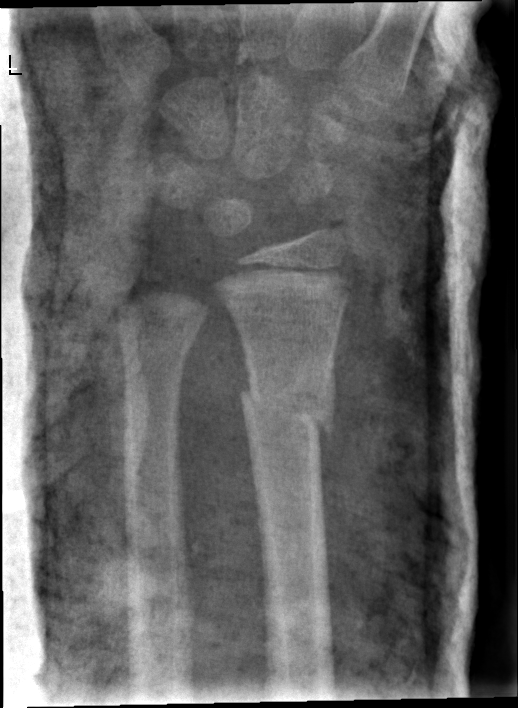
Left wrist plain film · AP
(bounding boxes in image-pixel xyxy)
Q: AO code?
A: AO code 23r-M/3.1; 23u-M/2.1
Q: Locate any fractures.
A: One Fx at (left=235, top=370, right=339, bottom=449)